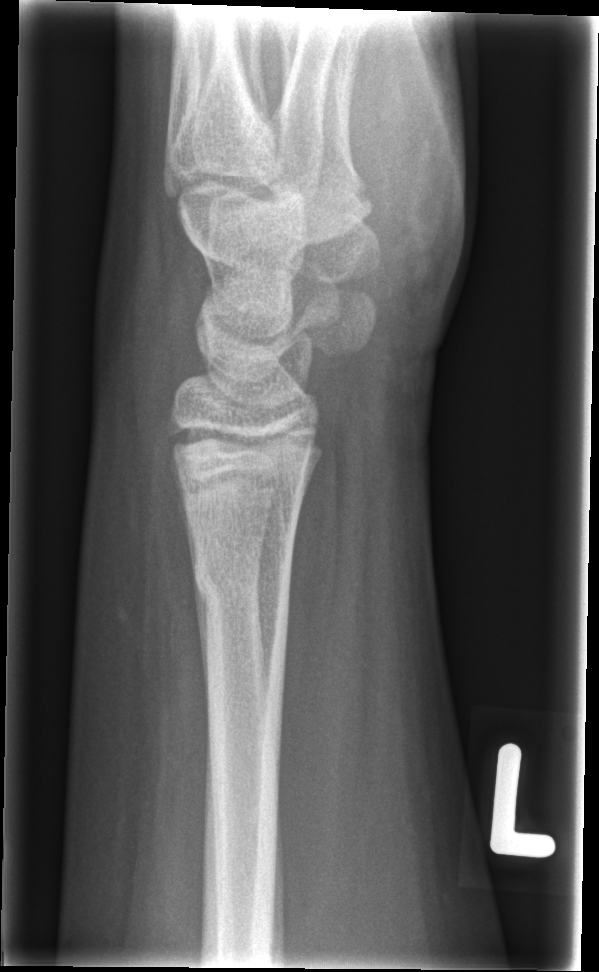
Lt wrist XR · lat view · 13.7y M · Siemens —
Findings: (boxes as x1,y1,x2,y2 (top-left / bottom-right, pixel units)) Bone fracture identified at (188, 539, 294, 634). AO/OTA classification: 23r-M/2.1.